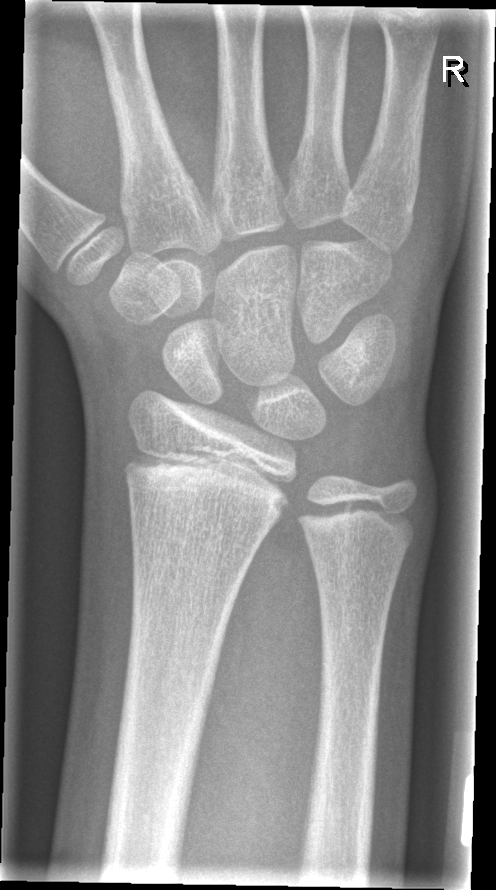
PA; R wrist X-ray:
- No fracture annotation.